Lat projection · left wrist XR · follow-up · 528 by 1044 pixels

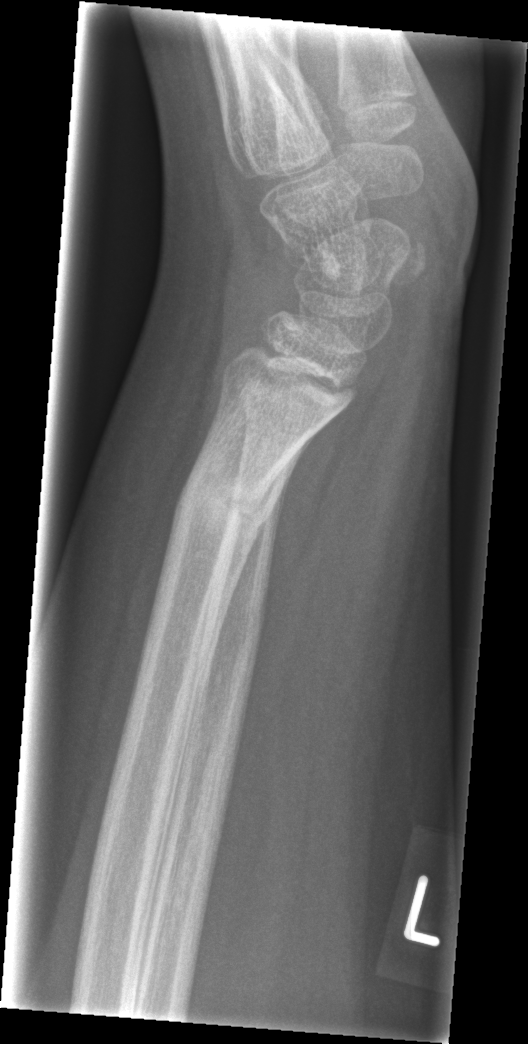
{"_coords": "coordinates are [x1, y1, x2, y2] in image pixels", "osteopenia": "present", "fracture": "1 @ <171,448>-<269,532>", "periostealreaction": "<178,444>-<304,775>", "ao": "23-M/2.1"}